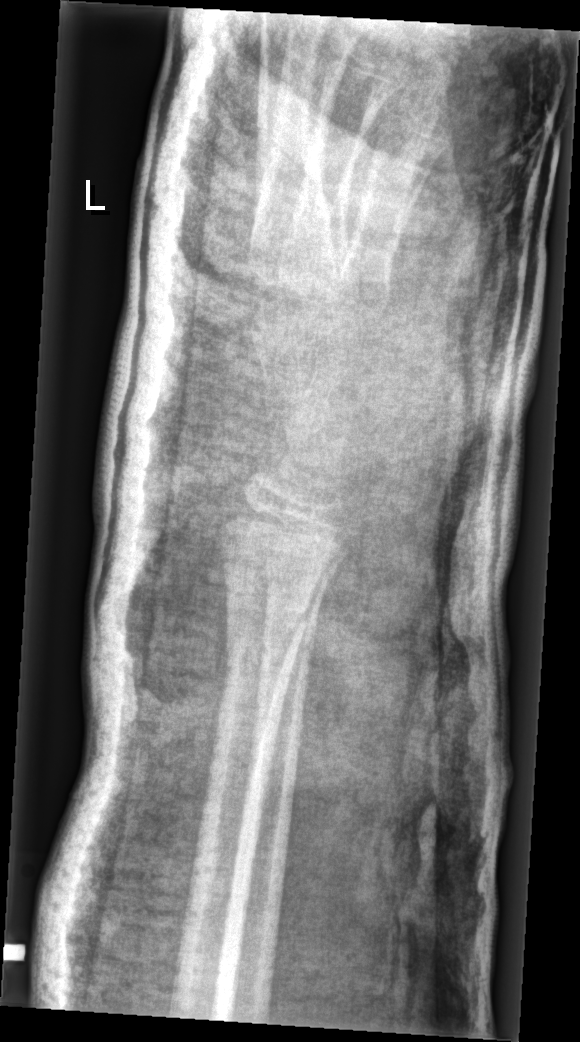

Left wrist pediatric wrist radiograph, lateral, 8y M, follow-up study, imaged through cast, detector: Siemens, image size 580x1042:
Q: AO code?
A: AO/OTA classification: 23r-M/3.1
Q: Locate any fractures.
A: Fx — (left=220, top=598, right=313, bottom=681)